Lt wrist X-ray; lateral projection; male, 10.4 yo; 440x1122:

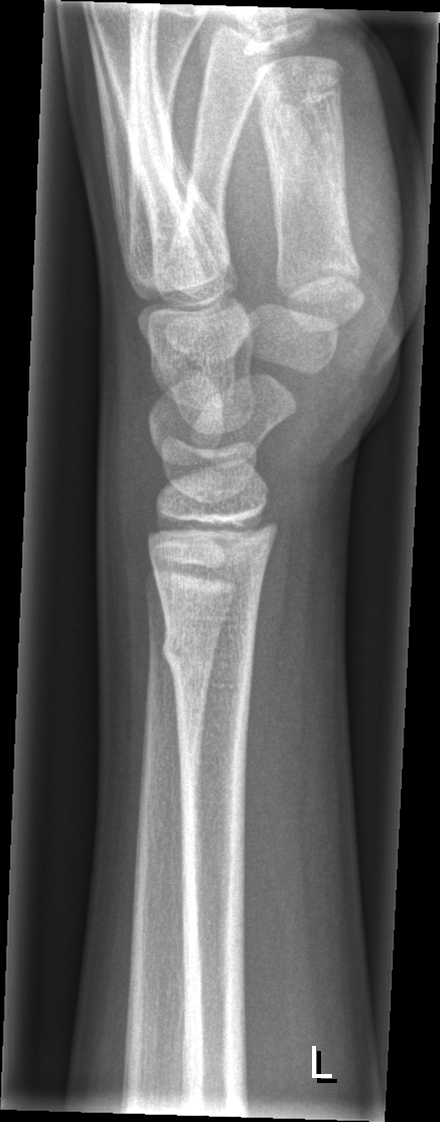

Fracture identified at bbox(159, 612, 262, 696).
AO/OTA classification: 23r-M/2.1.